Lateral projection; right wrist X-ray.

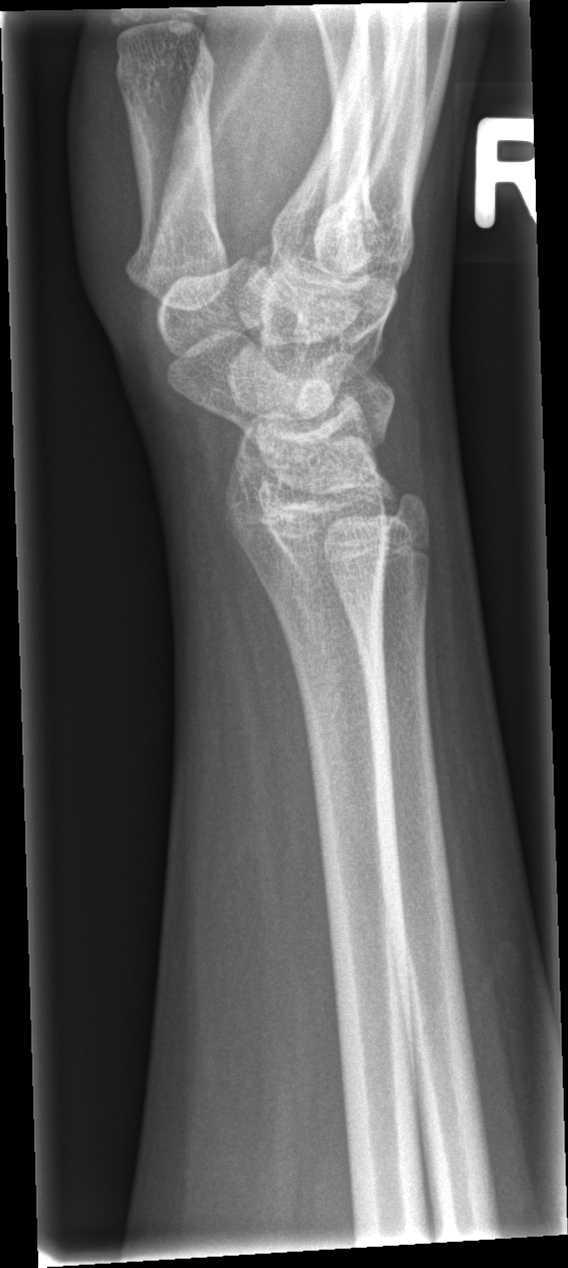
Fx = none labeled